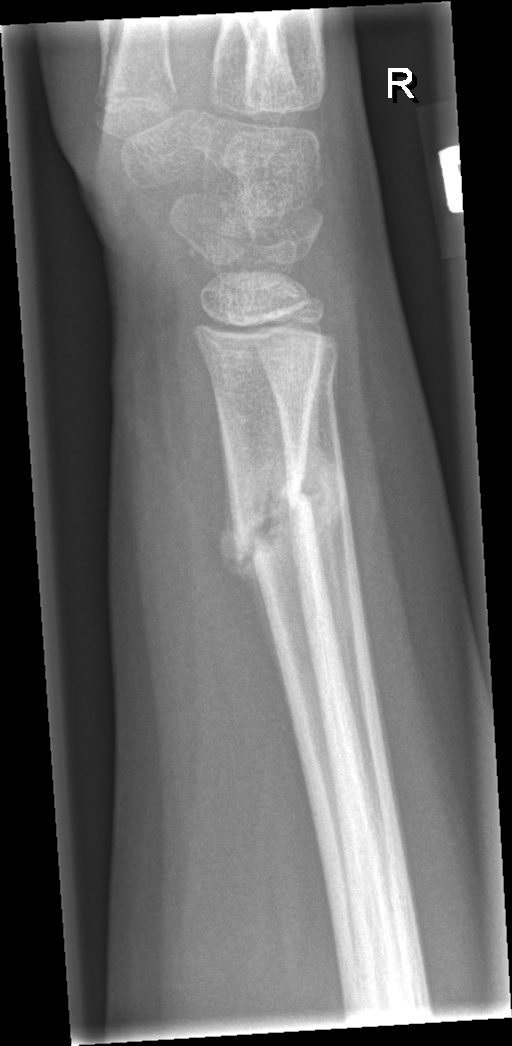 Right wrist plain film · lat · pediatric patient (female, age 8.5) · Siemens —
Decreased bone density (osteopenia).
Periosteal new bone identified at [218, 410, 295, 719] [295, 363, 353, 719].
One fracture at [221, 460, 344, 571].